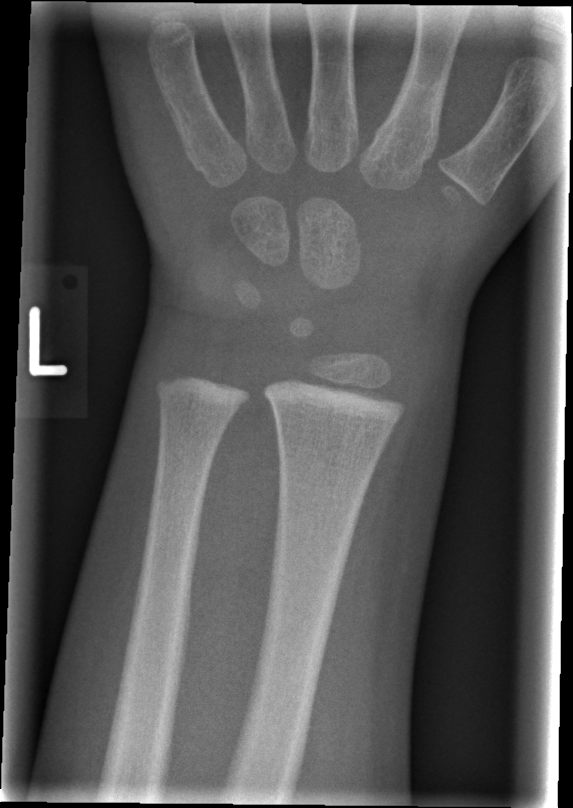

Posteroanterior projection; left wrist plain radiograph of the wrist; image size 573x808 —
FINDINGS — Fracture: none labeled.